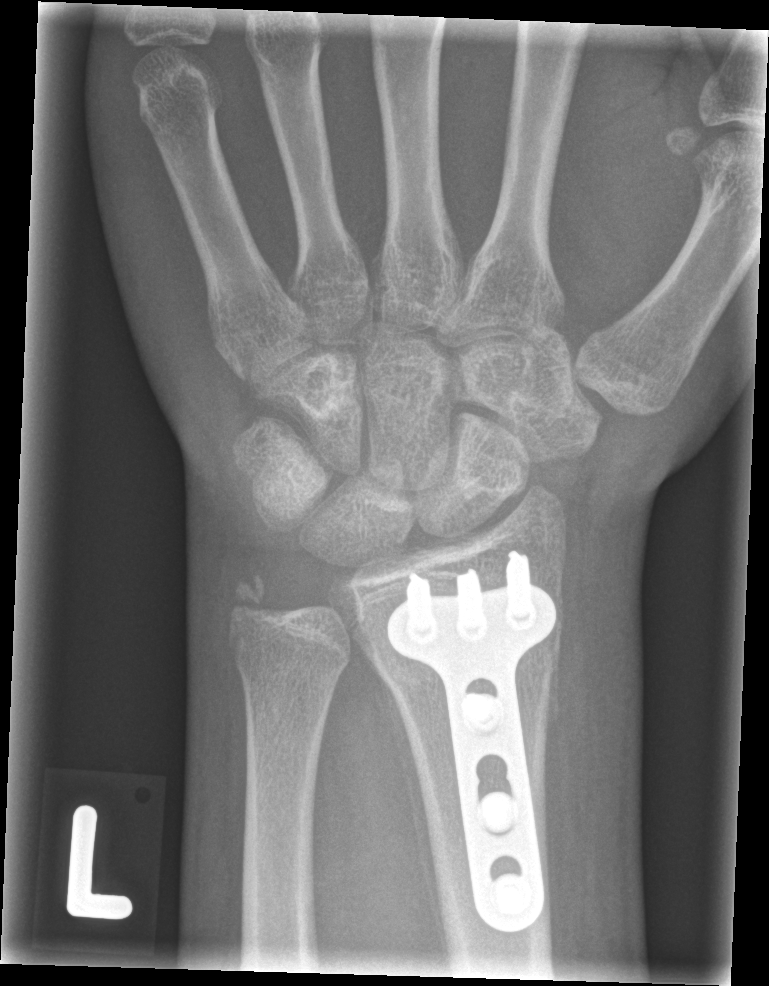 Left wrist plain radiograph of the wrist; AP; pediatric patient (male, age 16.8); follow-up study; image width 110.7 mm.
Periosteal thickening — 372,660,448,972.
One bone fracture at 225,570,292,631.
Metallic hardware identified at 383,547,560,934.
AO/OTA classification: 23r-M/3.1; 23u-E/7.